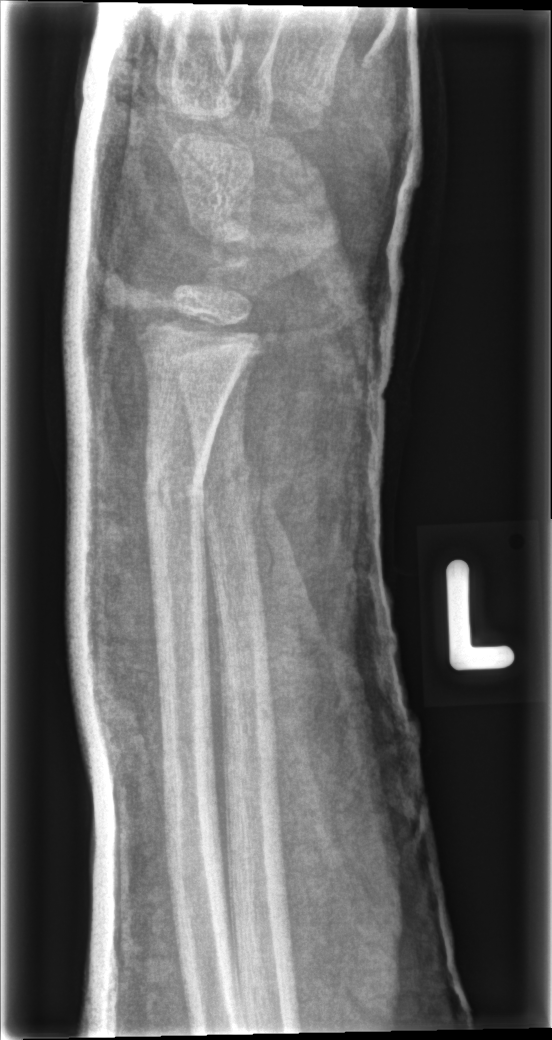 Wrist X-ray | lat view | image size 552x1040
FINDINGS: AO/OTA classification: 23-M/3.1. Bone fracture identified at (141, 445, 215, 535); (193, 449, 252, 518).